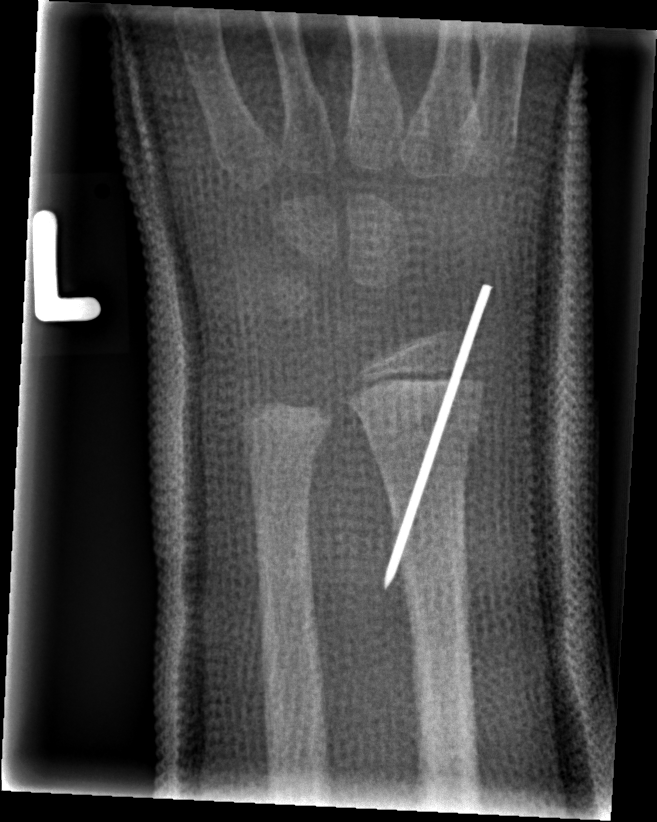
Frontal projection; Lt pediatric wrist radiograph; age 5.8 y, boy; Siemens
Q: Fracture present?
A: Two Fx at [x1=366, y1=405, x2=479, y2=464] [x1=245, y1=415, x2=329, y2=467]
Q: Locate any hardware.
A: One hardware at [x1=382, y1=279, x2=496, y2=592]
Q: AO code?
A: AO/OTA classification: 23r-M/3.1; 23u-M/2.1